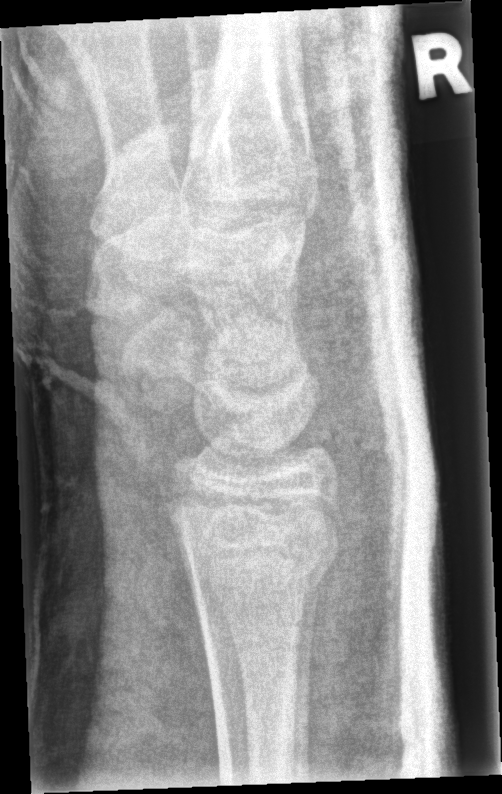
Lateral view, Rt wrist radiograph, 13.6-year-old boy:
• Bone fracture — [170, 487, 347, 595].
• Fracture classified AO/OTA 23r-E/2.1; 23u-E/7.